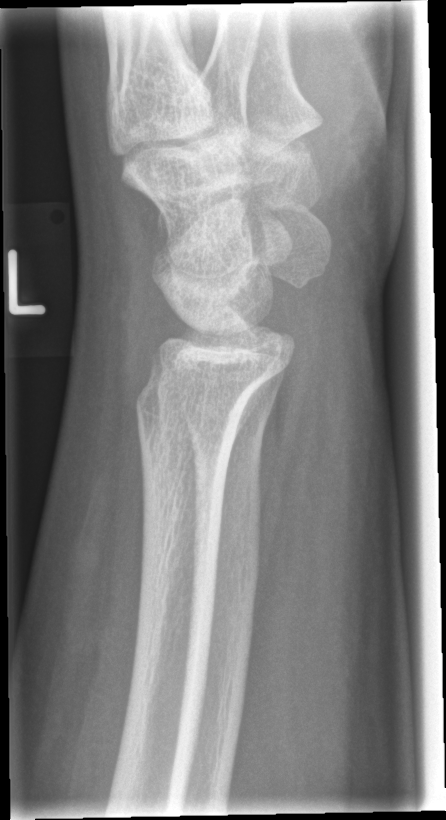

Lat projection · left wrist radiograph · 17.7-year-old female · detector: Siemens:
Coordinates are [x1, y1, x2, y2] in image pixels.
Osseous anomaly identified at bbox(131, 302, 301, 432).
Fracture: none labeled.